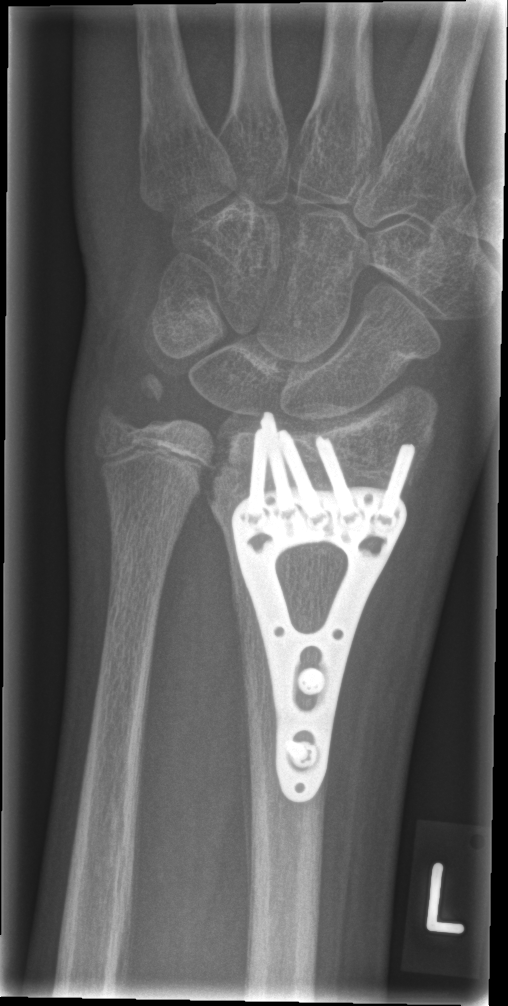 Left pediatric wrist radiograph; PA; 14.8y M; follow-up.
(pixel coordinates, top-left origin, xyxy)
Metal = 1 @ [x1=231, y1=407, x2=418, y2=811]
Fracture = 1 @ [x1=91, y1=365, x2=172, y2=444]
Osteopenia = present